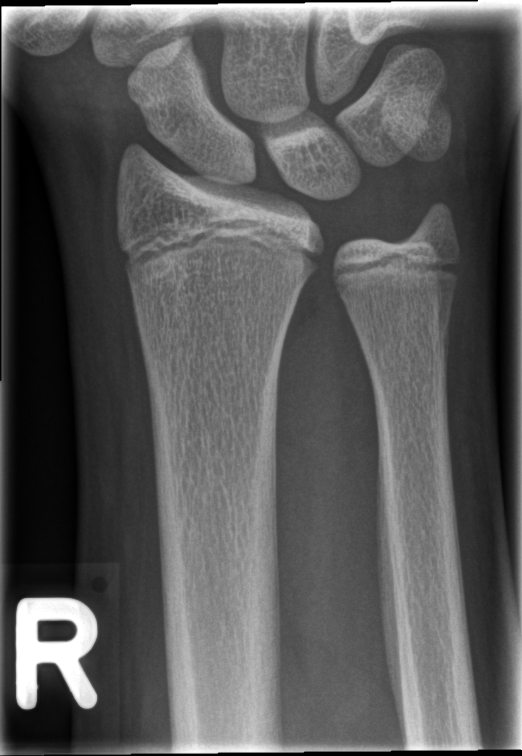 Right pediatric wrist radiograph · AP projection · boy, 14.8 yo · acquired on Siemens · image size 522x756.
- No fracture annotation.